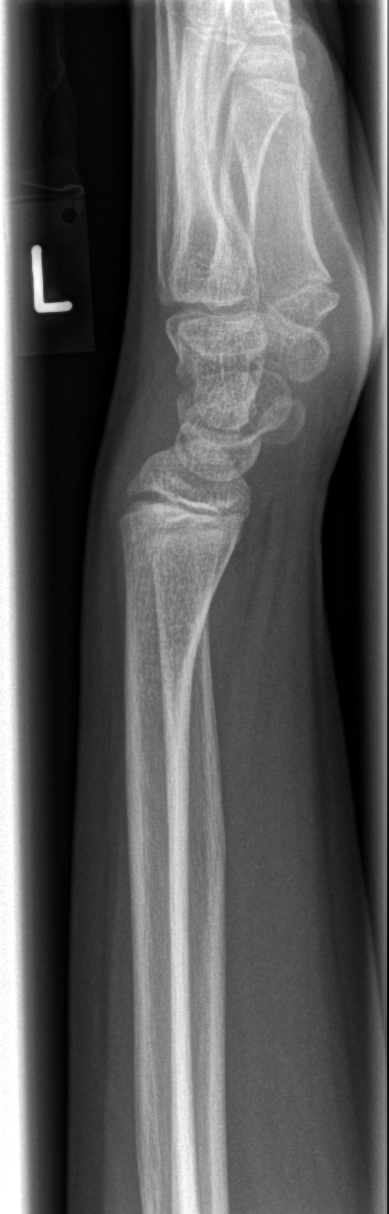
Left wrist radiograph | lat | pediatric patient (girl, age 10)
* Fracture: none labeled.